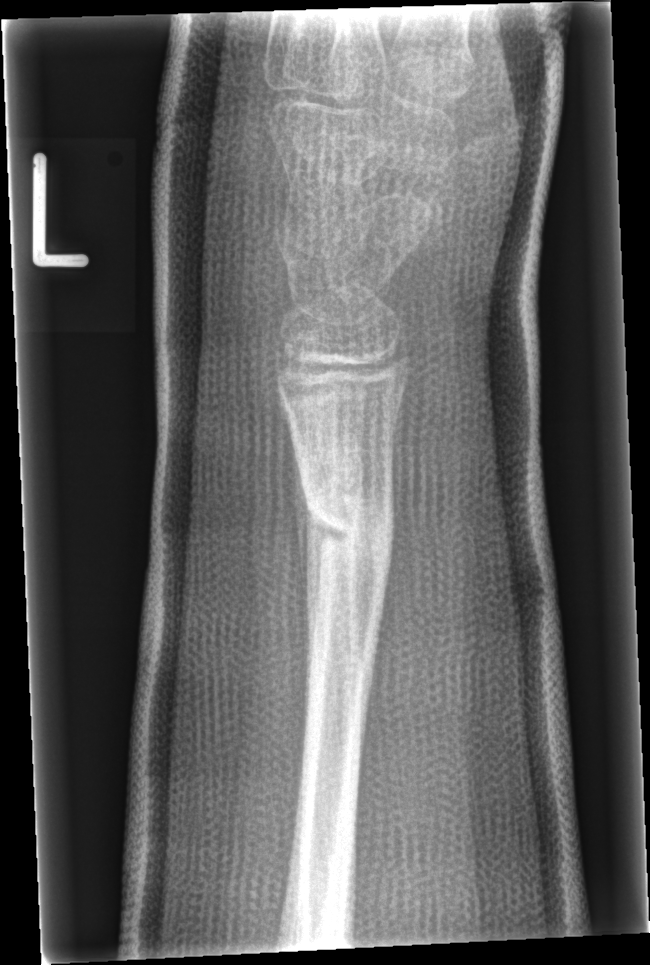 Left wrist radiograph | lat projection | male, 9.4 yo | subsequent exam:
* One bone fracture at [298, 487, 399, 578].
* Periosteal thickening: [291, 422, 312, 642].